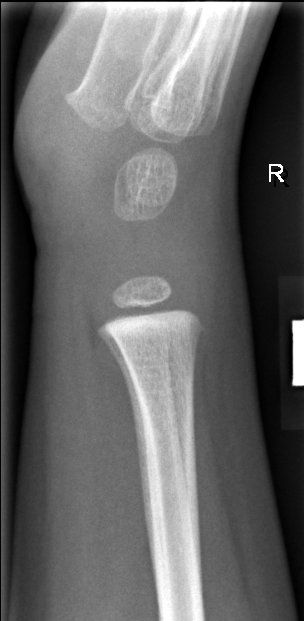

Rt plain radiograph of the wrist, lateral projection, initial study, image width 43.8 mm:
FINDINGS: No fracture labeled.